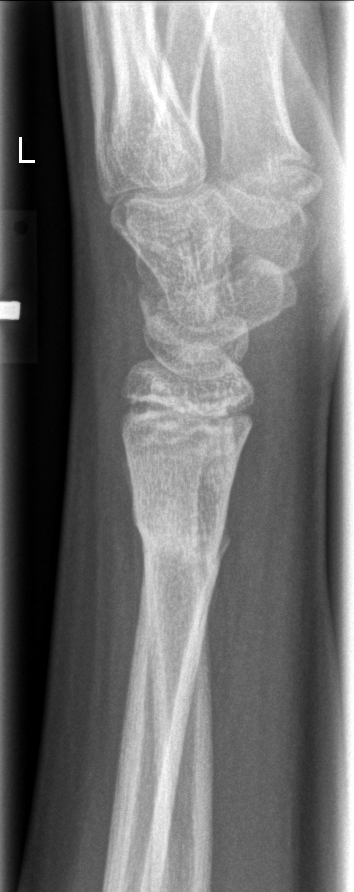

Lat projection | left wrist plain radiograph of the wrist | 13.1y M | follow-up study
Fracture classified AO/OTA 23r-M/3.1; 23u-E/7.
One Fx at 131,506,231,560.